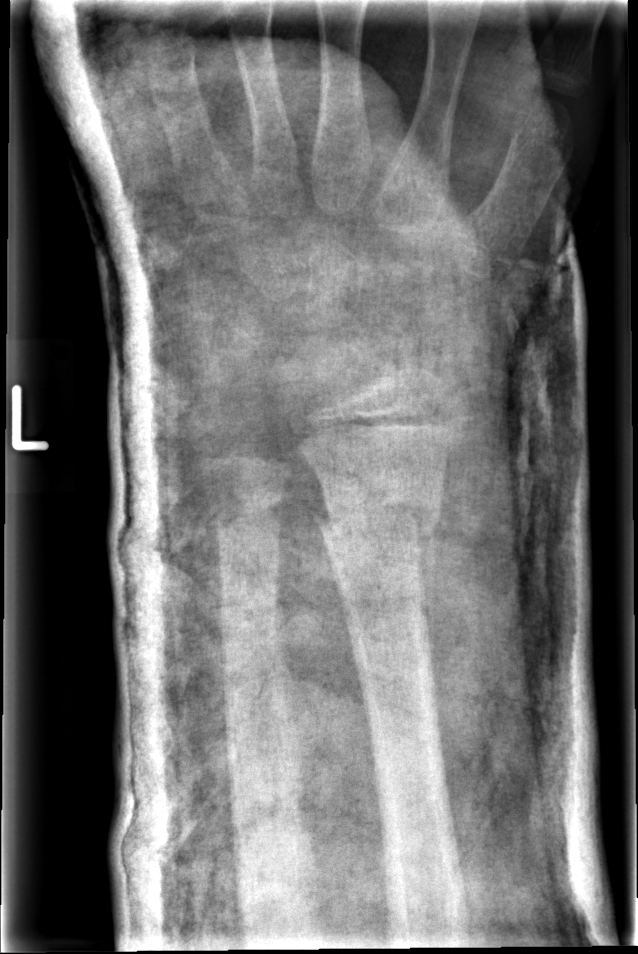

AP projection · Lt wrist XR · detector: Siemens
Bounding boxes in image-pixel xyxy. Fx identified at (left=307, top=478, right=447, bottom=541). Fracture classified AO/OTA 23-M/3.1.